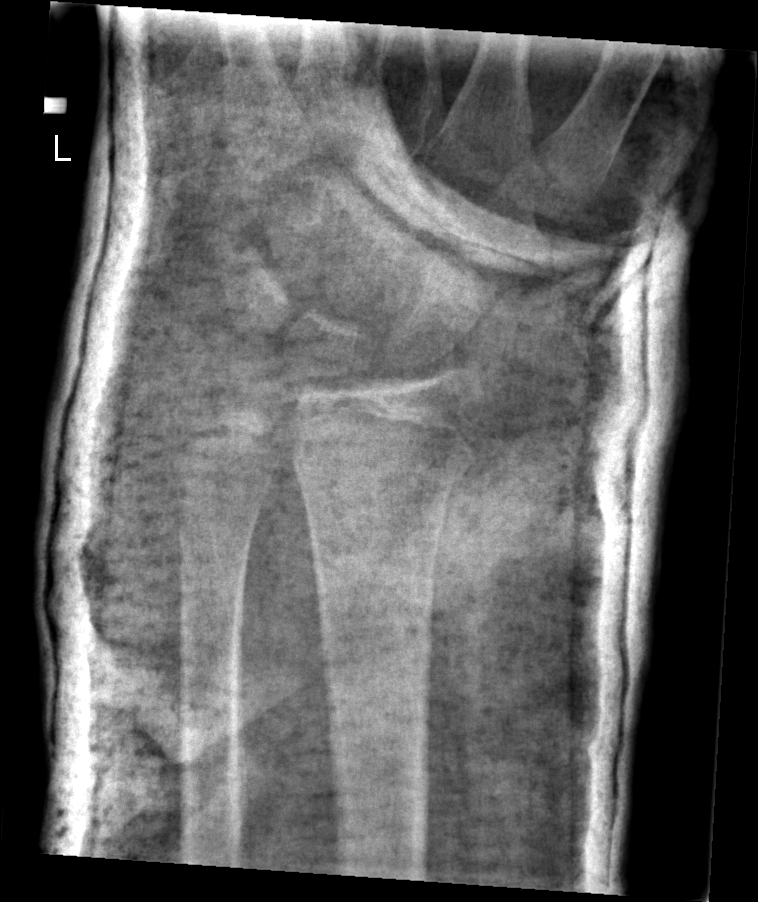
PA/AP projection | left wrist plain radiograph of the wrist | 8.9-year-old male | cast in situ
FINDINGS: (pixel coordinates, top-left origin, xyxy) AO code 23r-E/2.1. Fracture: [x1=292, y1=410, x2=480, y2=502].